PA · left wrist radiograph · age 14.2 y, boy · index exam · 519 by 792 pixels —

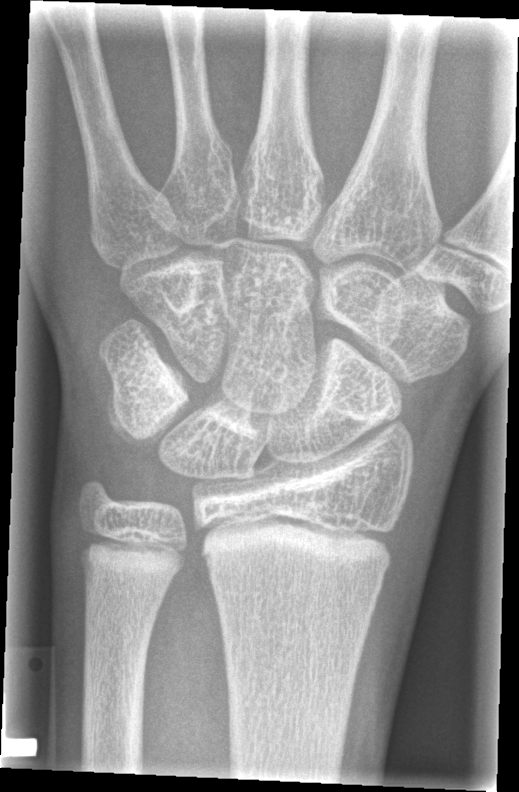
Fx: none.